Left wrist radiograph · lateral · age 10.9 y, boy · initial study · detector: Siemens · image width 54.7 mm:

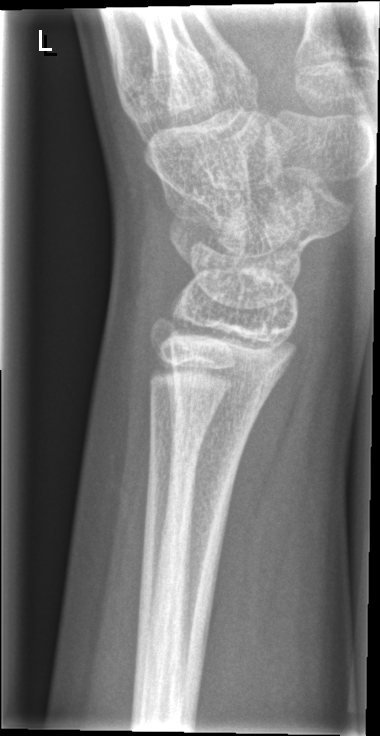

No Fx annotated.